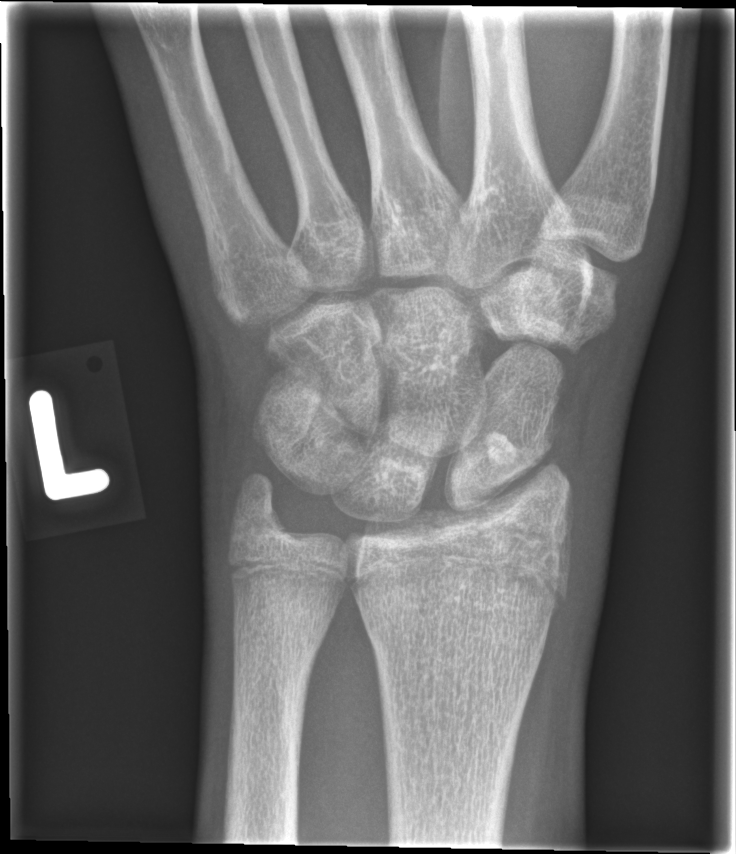
Frontal view, left wrist pediatric wrist radiograph, 736 x 854 px
Bounding boxes in image-pixel xyxy. Fracture classified AO/OTA 23r-E/7. Focal bone lesion: [x1=481, y1=428, x2=520, y2=472]. Bone fracture: [x1=417, y1=494, x2=588, y2=583].